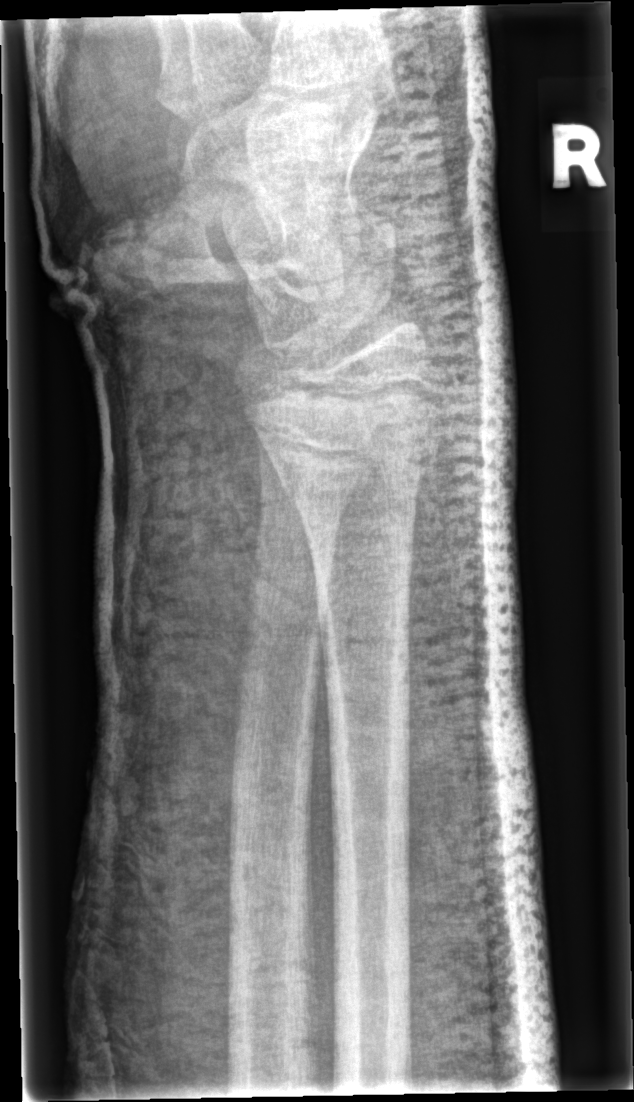

Right wrist XR · lat projection · pediatric patient (boy, age 13.8) · subsequent exam · cast present.
AO code 23r-M/2.1; 23u-E/3. Fracture identified at <260,401>-<447,498>.